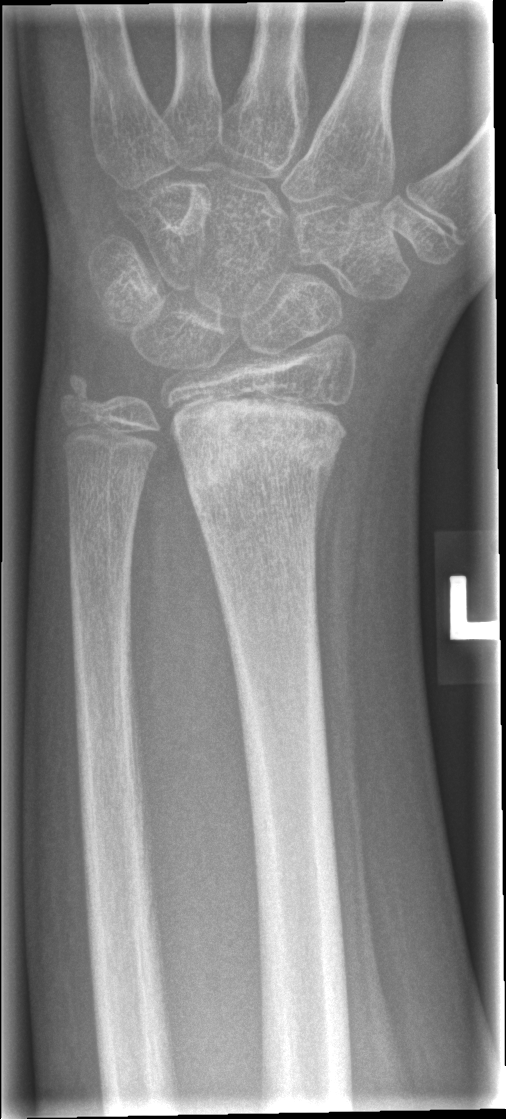 Frontal view; Lt wrist radiograph
* Pixel coordinates, top-left origin, xyxy.
* Fx: [169, 404, 349, 498]; [53, 366, 104, 425].
* Osteopenia.
* Periosteal reaction: [312, 458, 337, 570].
* AO/OTA classification: 23r-M/3.1; 23u-M/2.1; 23u-E/7.